Lateral projection | left pediatric wrist radiograph | presentation radiograph | 61.1 mm image width | 424 by 692 pixels —
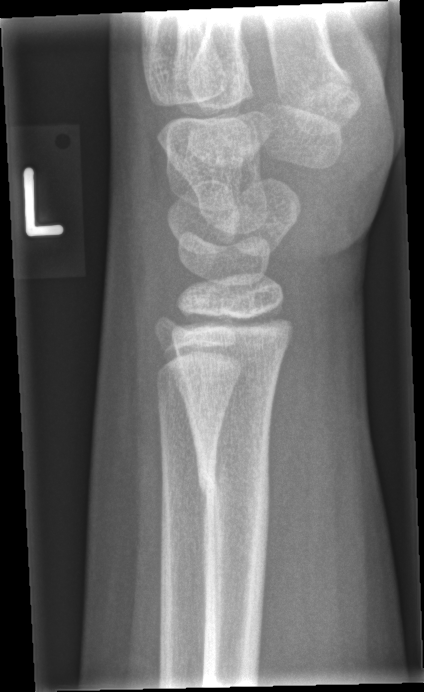 FINDINGS — (boxes as x1,y1,x2,y2 (top-left / bottom-right, pixel units)) Fracture classified AO/OTA 23r-M/2.1. Fracture identified at (left=194, top=450, right=274, bottom=529).